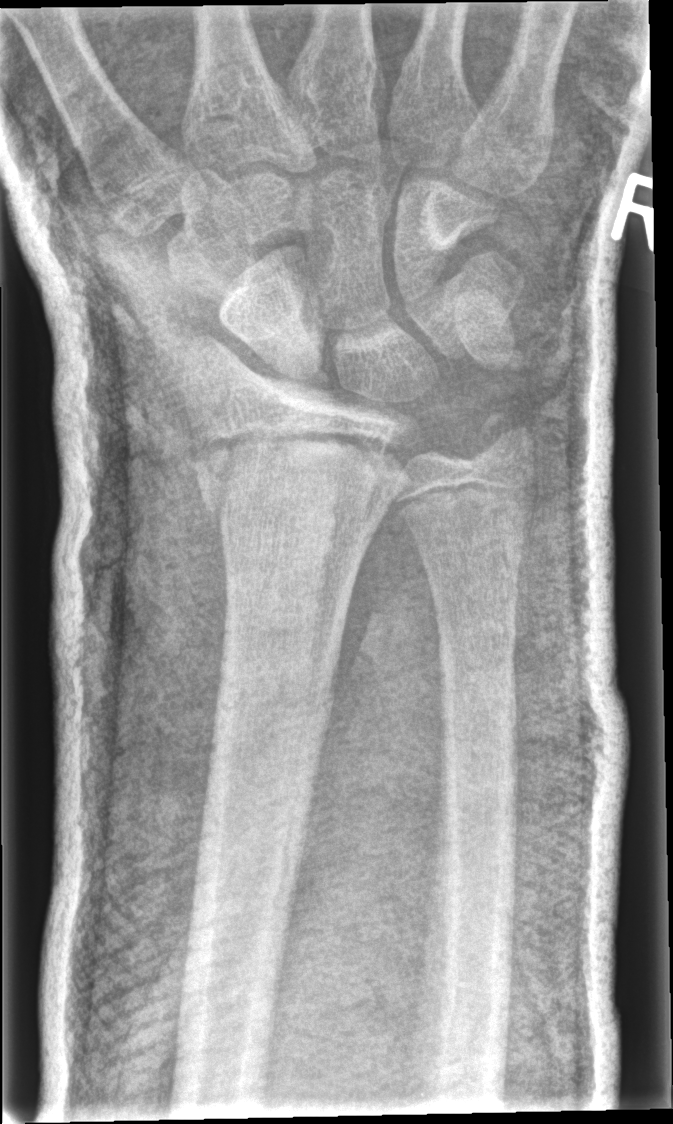 Frontal projection, right wrist plain film, age 13.3 y, male, follow-up study, image width 96.9 mm:
AO code 23r-E/2.1; 23u-E/7. Fracture: [x1=196, y1=447, x2=383, y2=541]; [x1=467, y1=402, x2=543, y2=480].